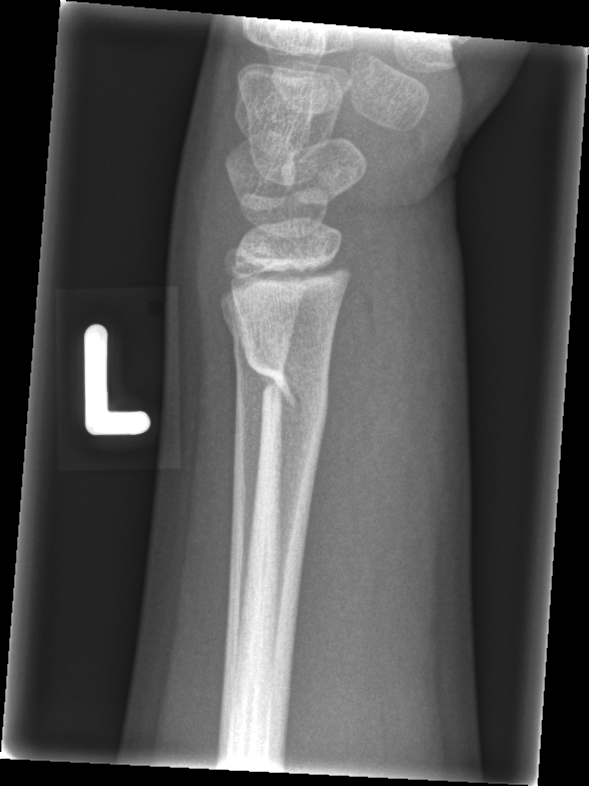

Lateral, L plain radiograph of the wrist, index exam:
Findings: (bounding boxes in image-pixel xyxy) One positive pronator fat-pad sign at bbox(300, 270, 389, 627). Bone fractures — bbox(239, 345, 332, 441) bbox(221, 306, 300, 354).